Lt wrist plain film | frontal view | boy, 13.9 yo | acquired on Siemens: 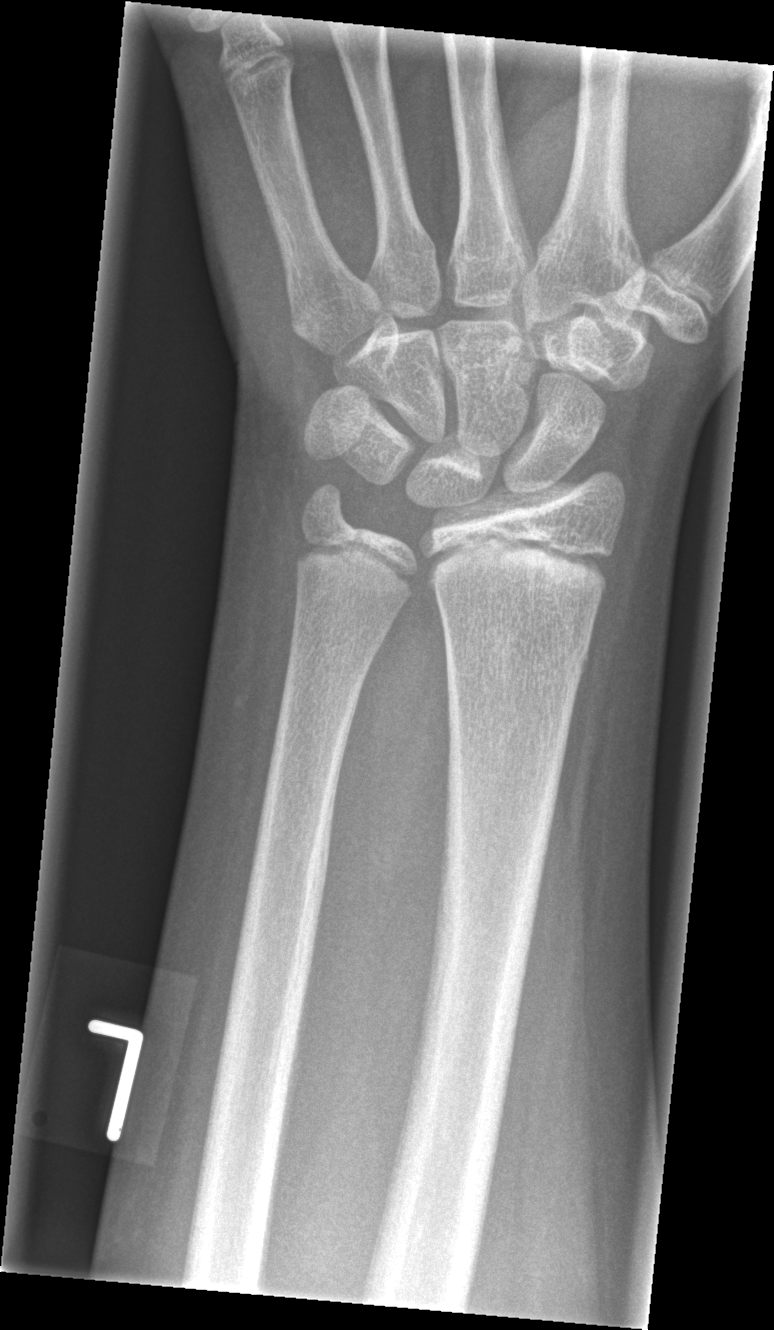 • No Fx annotated.